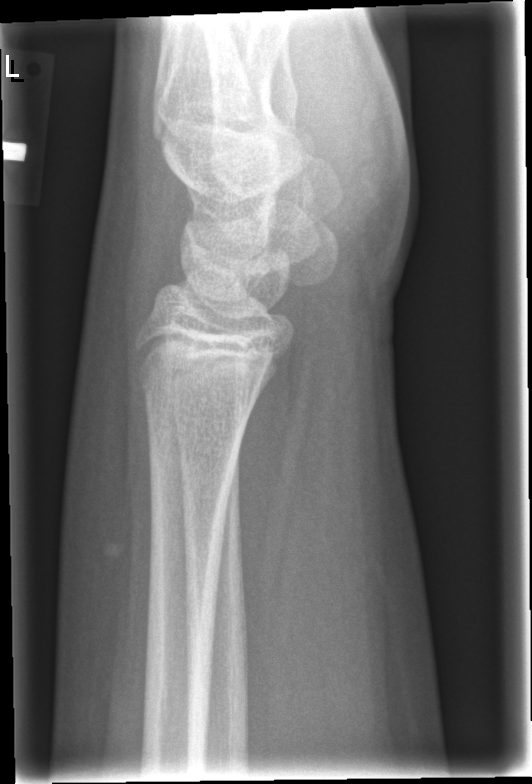

L wrist X-ray | lateral view
No fracture annotation.